L wrist XR; posteroanterior view; cast present; 612x1024 —

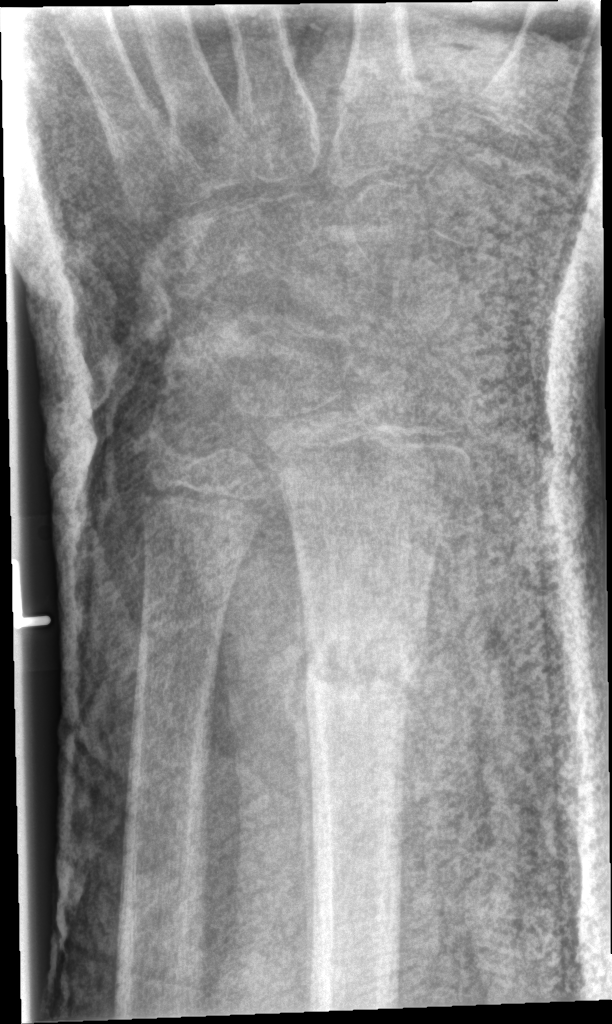
- One fracture at bbox(302, 623, 414, 711).
- AO code 23r-M/3.1.
- One periosteal new bone at bbox(284, 559, 318, 1009).